Lt wrist X-ray, lateral, girl, 8.1 yo, image width 64.2 mm, 446x1108
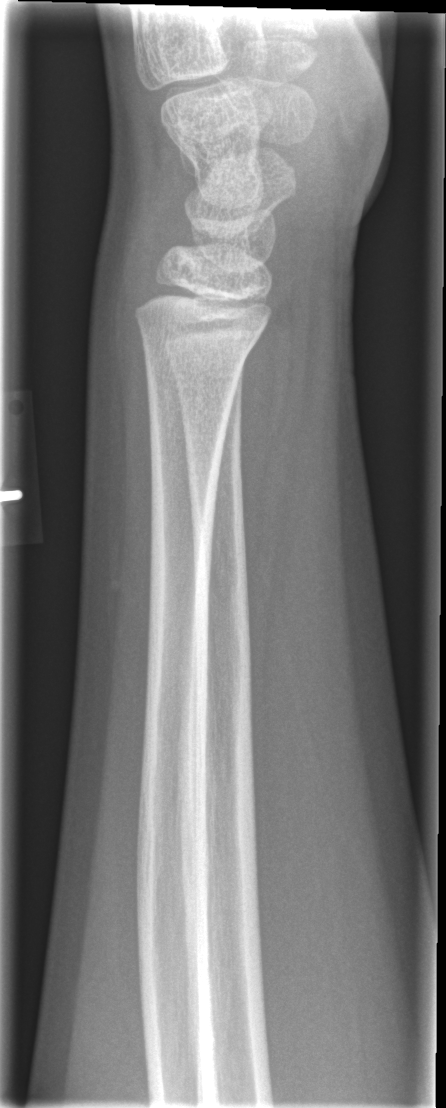
FINDINGS — (bounding boxes in image-pixel xyxy) Bone fracture — <133,316>-<262,379>.